Lateral | left wrist plain film | 9.5-year-old boy | cast in situ.
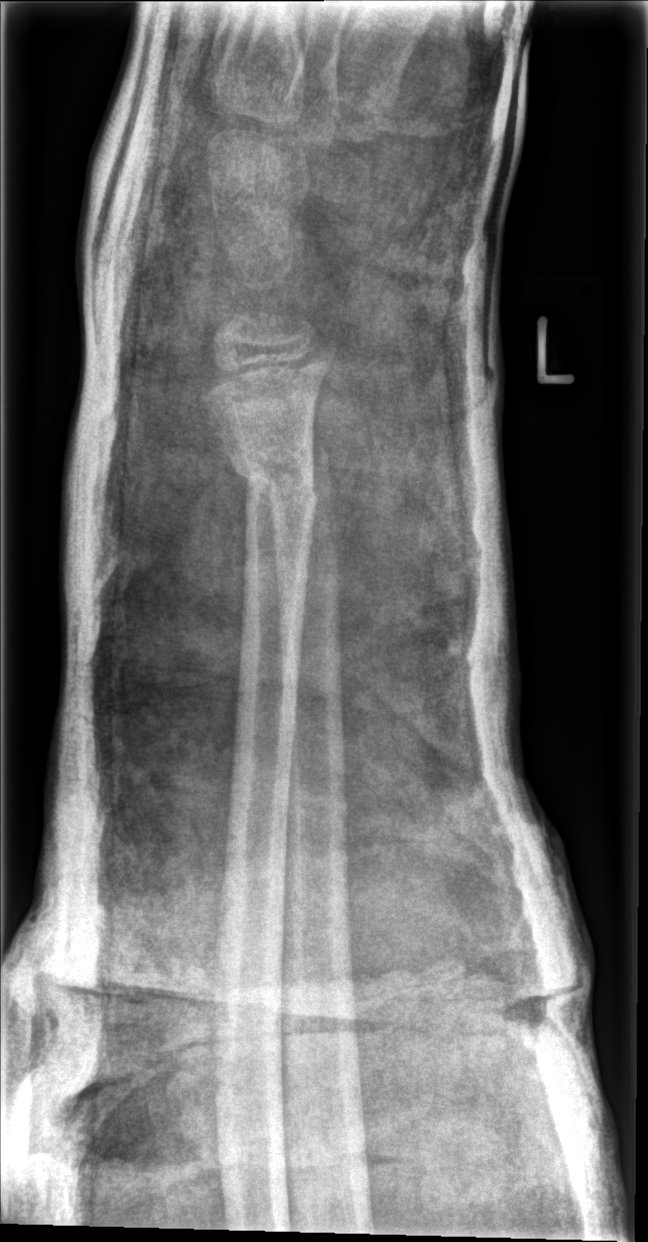

(coordinates are [x1, y1, x2, y2] in image pixels)
Q: Is there a fracture?
A: Fracture — (228, 449, 325, 513)